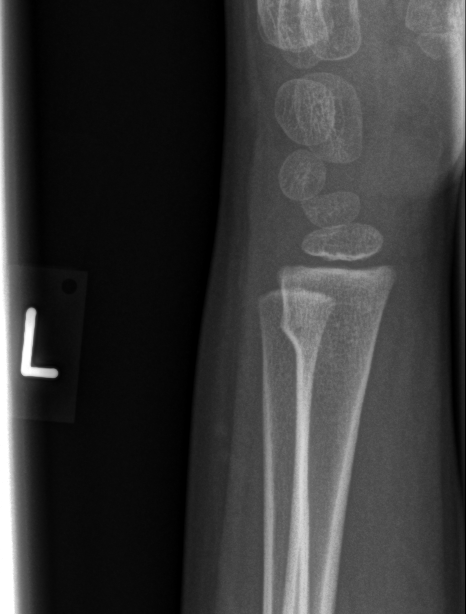

Lat projection, Lt plain radiograph of the wrist
FINDINGS: (bounding boxes in image-pixel xyxy) Fx identified at [275, 301, 381, 365]. Fracture classified AO/OTA 23r-M/2.1.